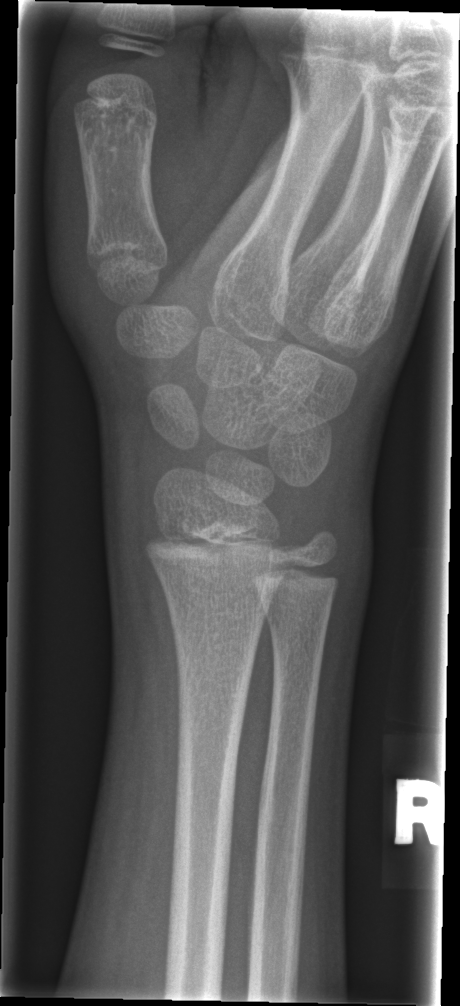

Right wrist XR; obl projection; index exam; acquired on Siemens:
- No fracture bounding box.